Lt wrist X-ray · lateral view · 676 by 1094 pixels — 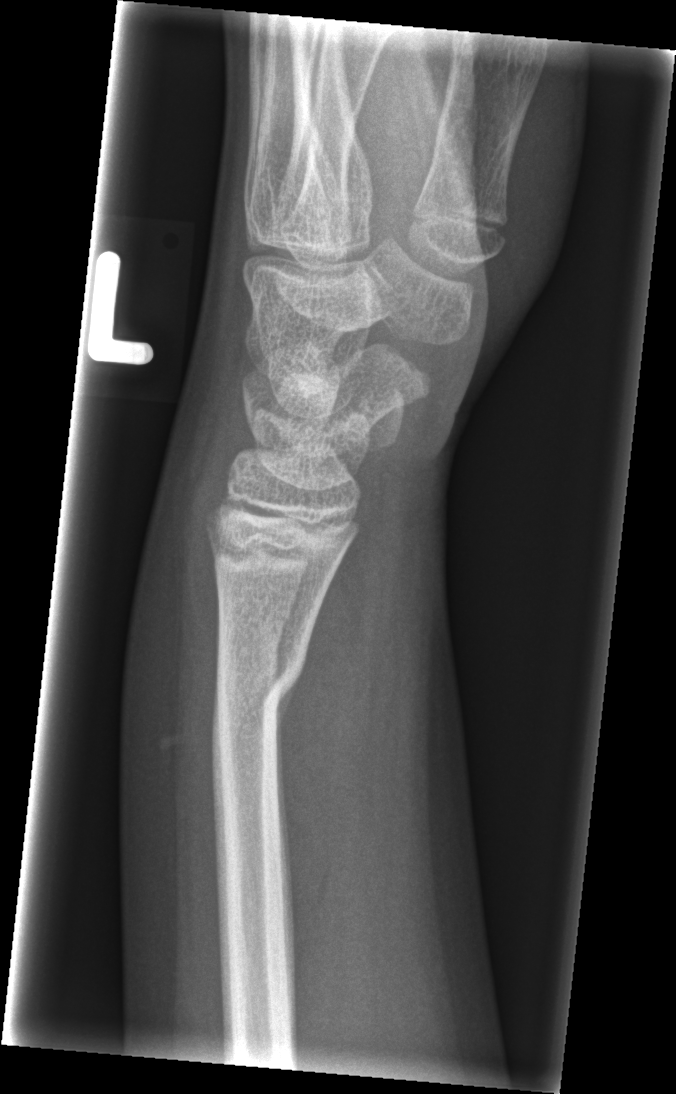
Findings: Fx: [x1=205, y1=644, x2=310, y2=748]. Fracture classified AO/OTA 23-M/2.1. Pronator quadratus fat-pad sign identified at [x1=282, y1=526, x2=371, y2=950].